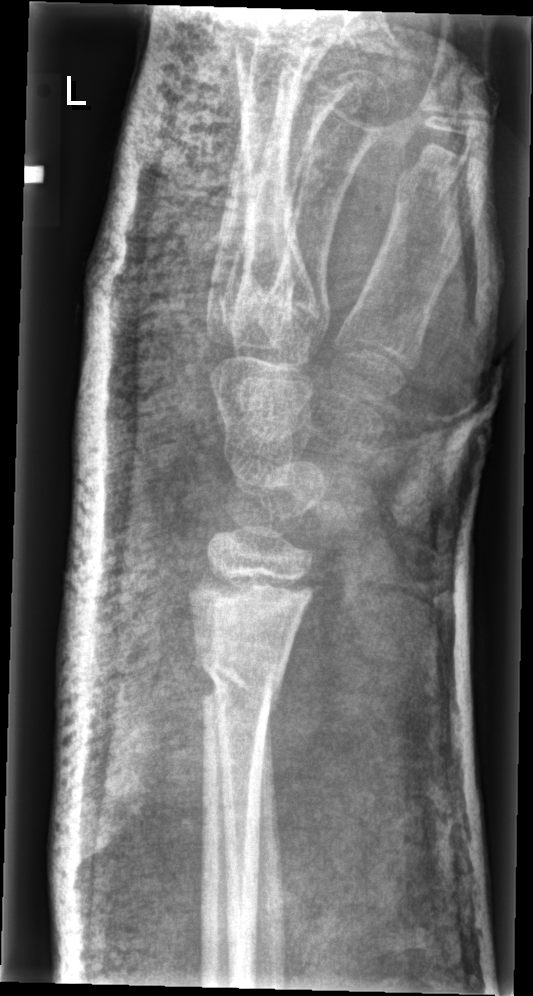 L wrist X-ray, lateral projection, age 9.7 y, male, follow-up, in cast, image 76.8 mm wide —
AO/OTA: 23r-M/3.1; 23u-M/2.1
Fx: 1 @ [197, 623, 290, 716]